Left wrist X-ray · PA/AP view · 9.4y F · image size 554x902

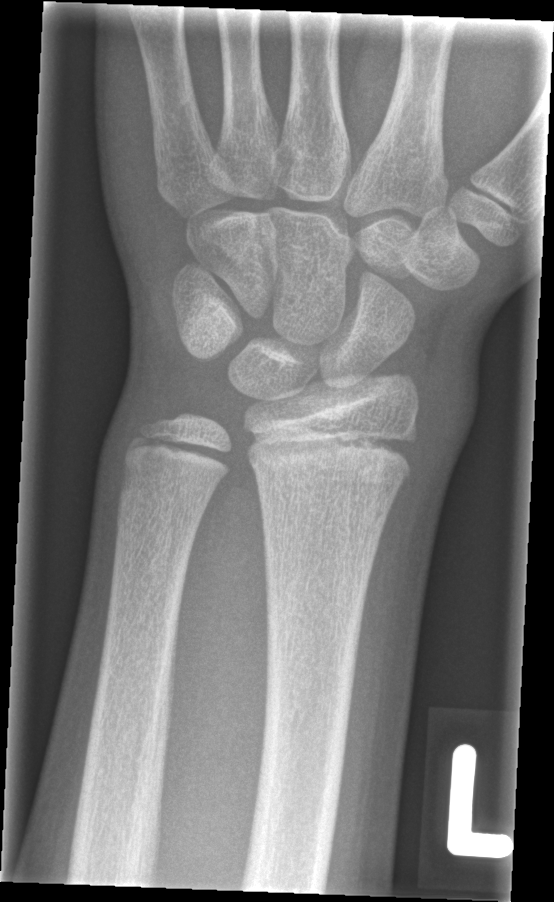 Fracture: none labeled
Osseous anomaly: [x1=108, y1=375, x2=217, y2=512]